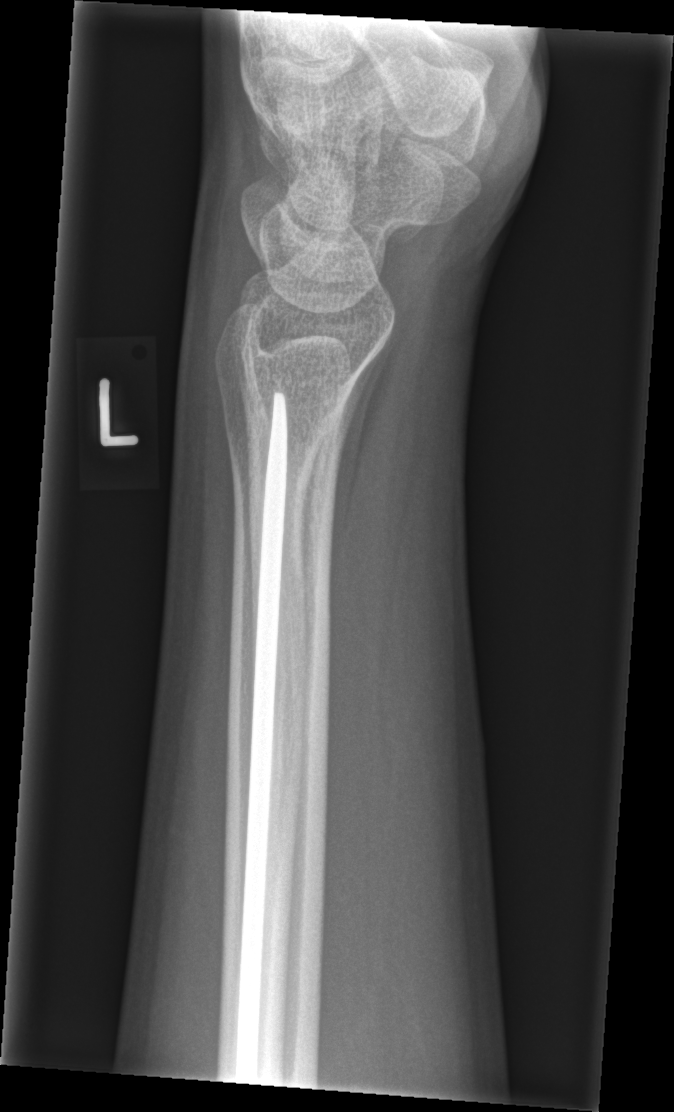
Left wrist radiograph · lateral · subsequent exam · 674 x 1112 px —
hardware: 1 @ 232,391,289,1084
Fx: none labeled